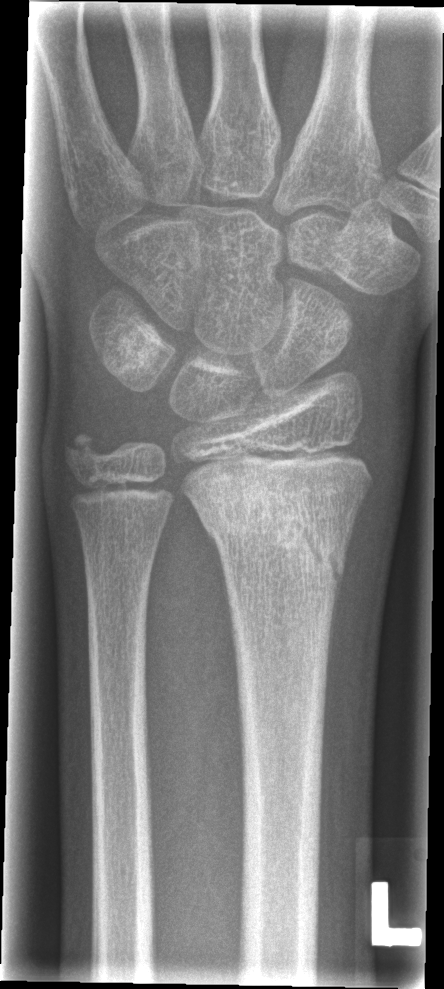 Left wrist radiograph | frontal | 12.3y M:
* Boxes as x1,y1,x2,y2 (top-left / bottom-right, pixel units).
* Reduced bone mineral density.
* Fractures — (191, 482, 354, 588); (56, 421, 109, 475).